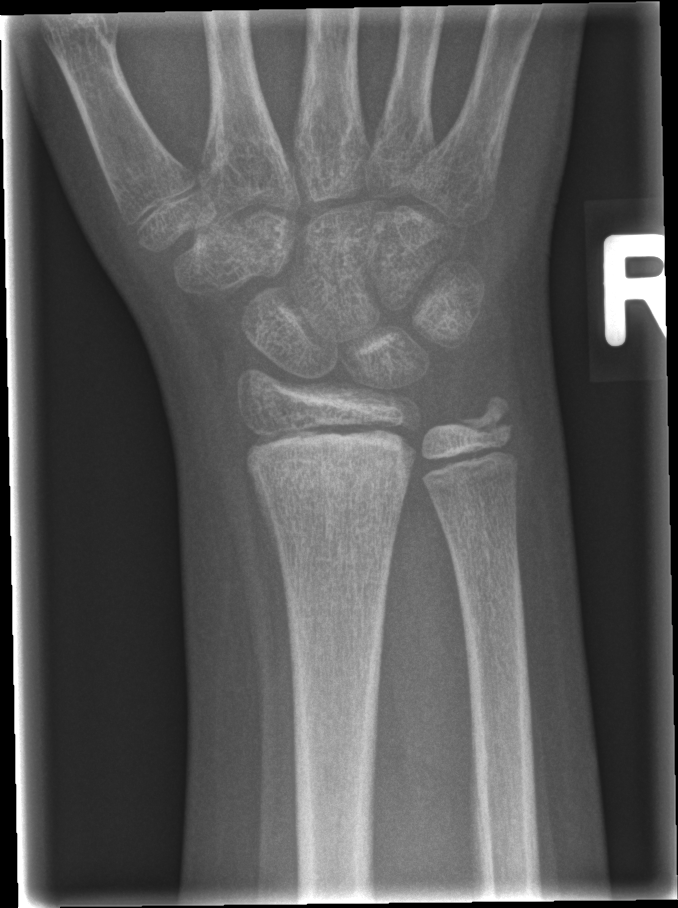 PA; Rt plain radiograph of the wrist; pediatric patient (girl, age 9.8); acquired on Siemens —
Q: AO code?
A: Fracture classified AO/OTA 23r-E/2.1; 23u-E/7
Q: Is there periosteal reaction?
A: Periosteal thickening: (247, 461, 289, 604)
Q: Locate any fractures.
A: Fx identified at (245, 433, 419, 513), (444, 388, 529, 454)
Q: Is there osteopenia?
A: Osteopenic